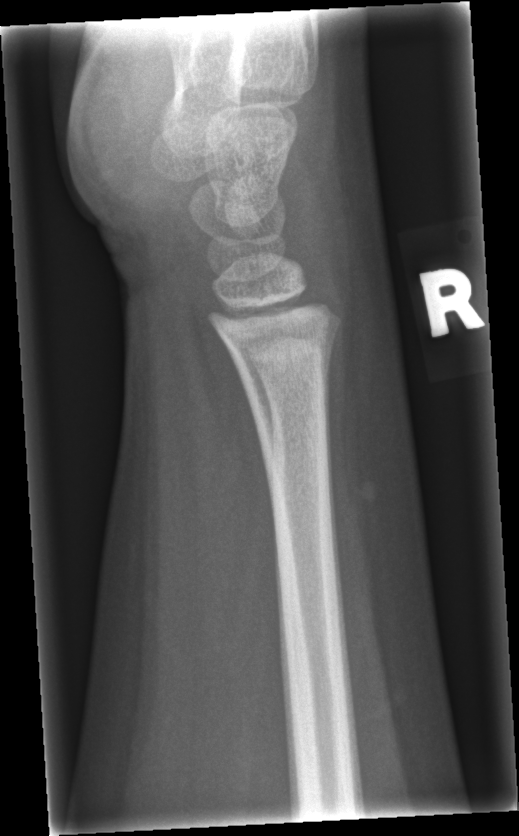
Right wrist XR · lateral · 7.2-year-old male · index exam · diagnosis uncertain —
FINDINGS: No fracture labeled.